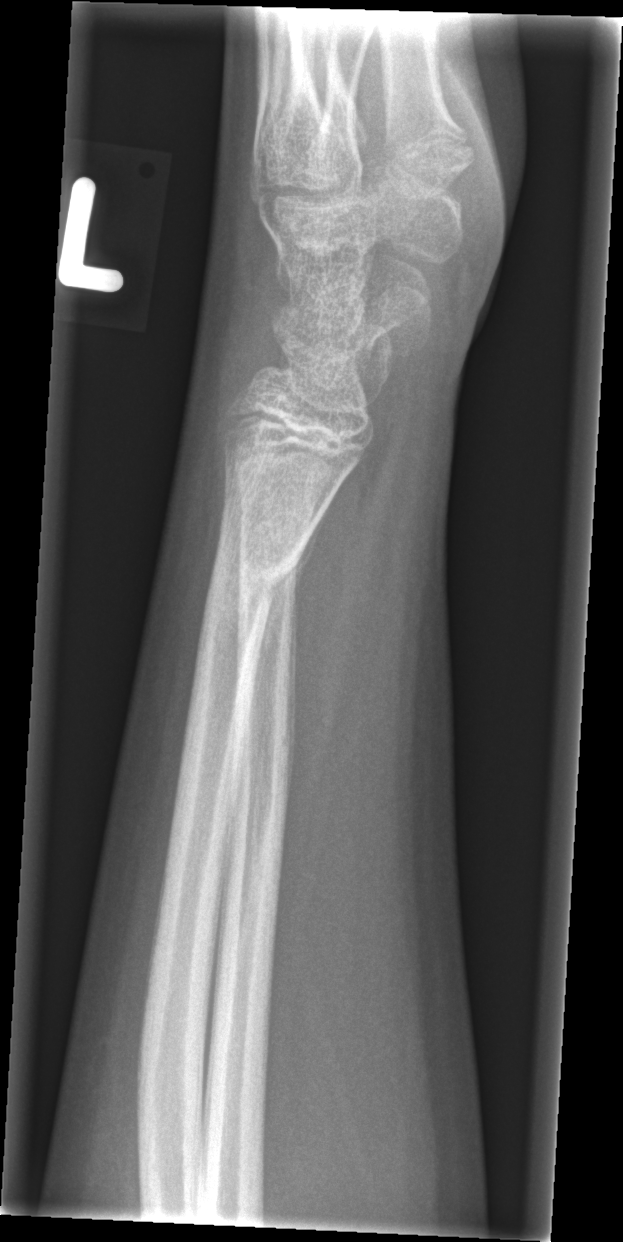 Lat view; left wrist plain radiograph of the wrist; acquired on Siemens —
- Periosteal reaction: 245 494 335 732.
- AO/OTA classification: 23-M/2.1.
- Fracture — 197 523 315 627.
- Osteopenia.